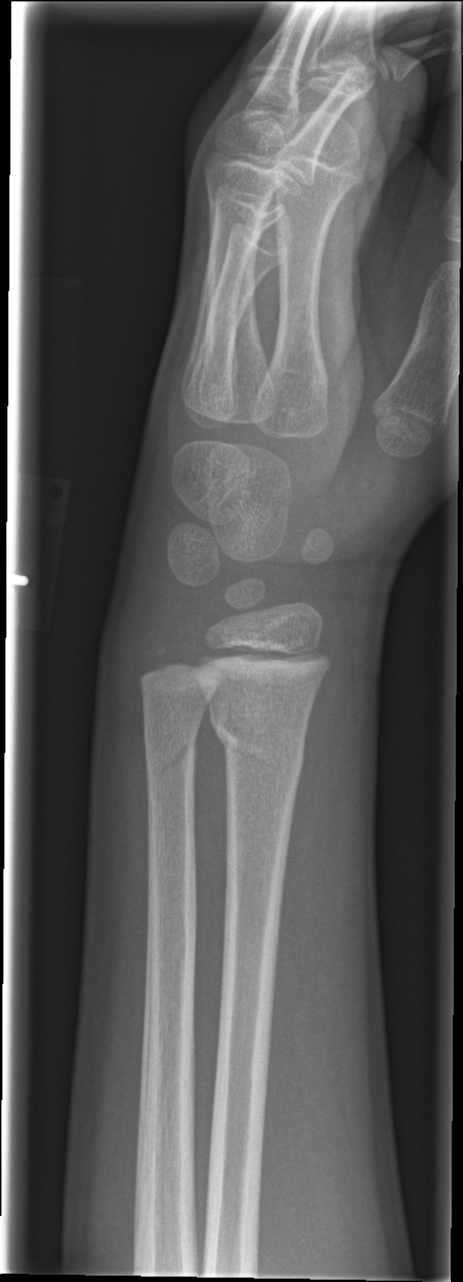 L wrist plain film, oblique, age 6.4 y, male, detector: Siemens —
Q: Is there a fracture?
A: Fx — 207,705,309,780; 142,728,200,783
Q: What is the AO/OTA classification?
A: AO code 23-M/3.1